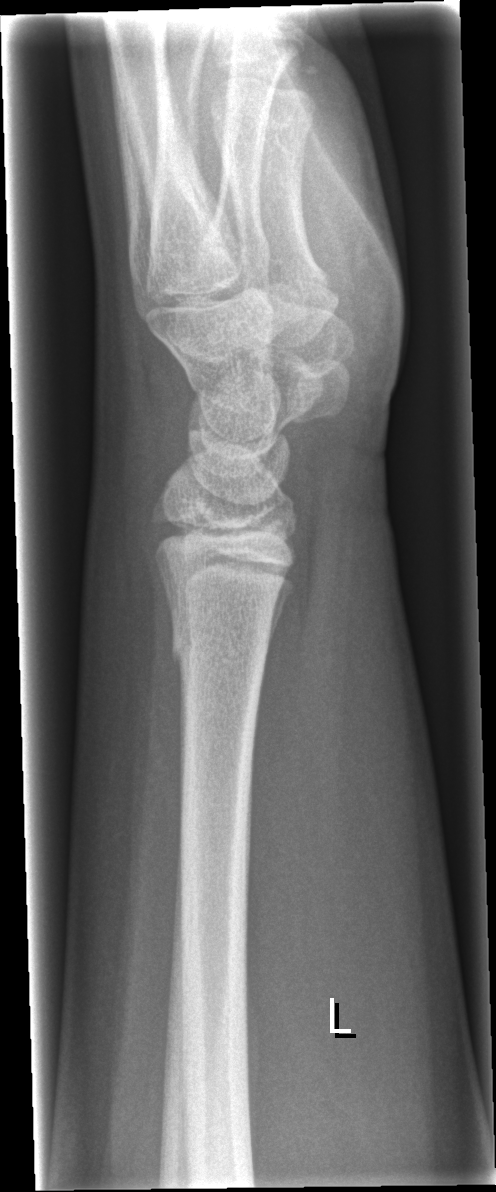 Left pediatric wrist radiograph, lateral projection, pediatric patient (girl, age 10.1), 71.4 mm image width, 496 by 1192 pixels:
Fx: <165,620>-<271,681>
AO/OTA: 23r-M/2.1